Rt pediatric wrist radiograph, posteroanterior projection, pediatric patient (boy, age 10.5), Siemens, 87.7 mm image width, 609x778 —
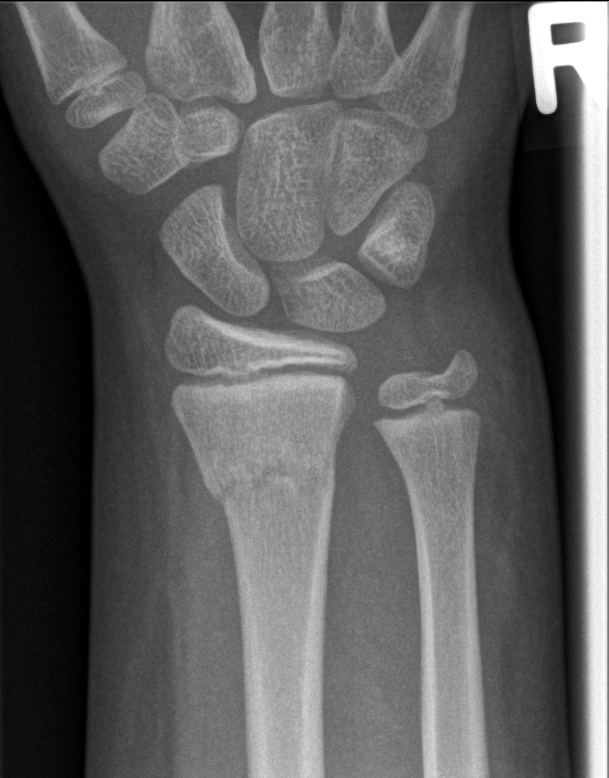
fracture = 1 @ (left=199, top=443, right=339, bottom=515)
AO code = 23r-M/3.1